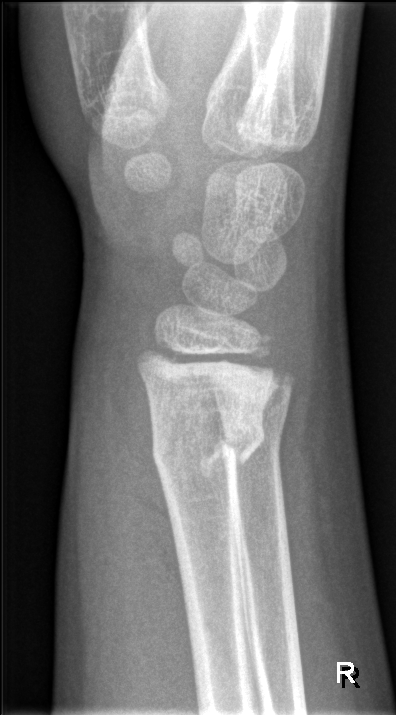

R pediatric wrist radiograph | lat projection | 6.8y M —
- Fx: bbox(148, 408, 267, 481); bbox(216, 407, 290, 471).